Lateral projection, right pediatric wrist radiograph, pediatric patient (male, age 11.6)

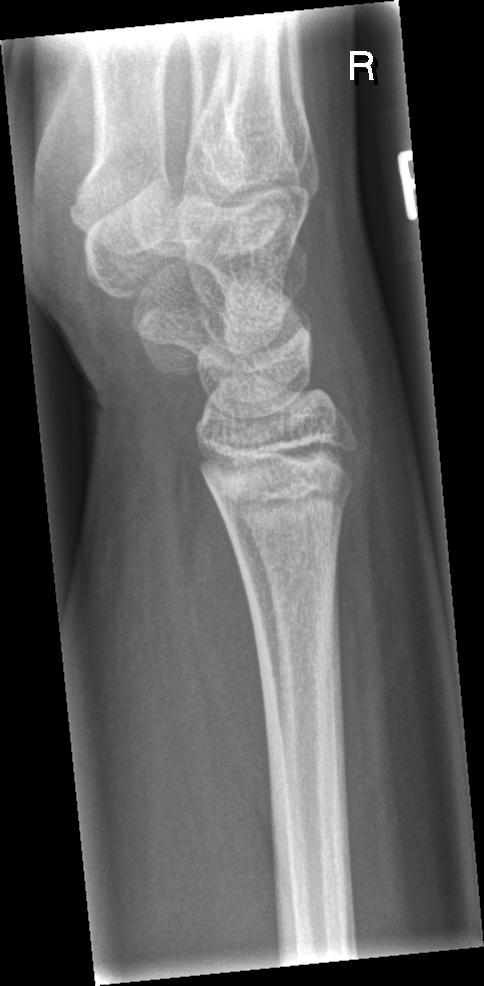
Bounding boxes in image-pixel xyxy. Pronator quadratus fat-pad sign identified at [x1=177, y1=429, x2=272, y2=834]. Bone fracture identified at [x1=209, y1=469, x2=358, y2=533].